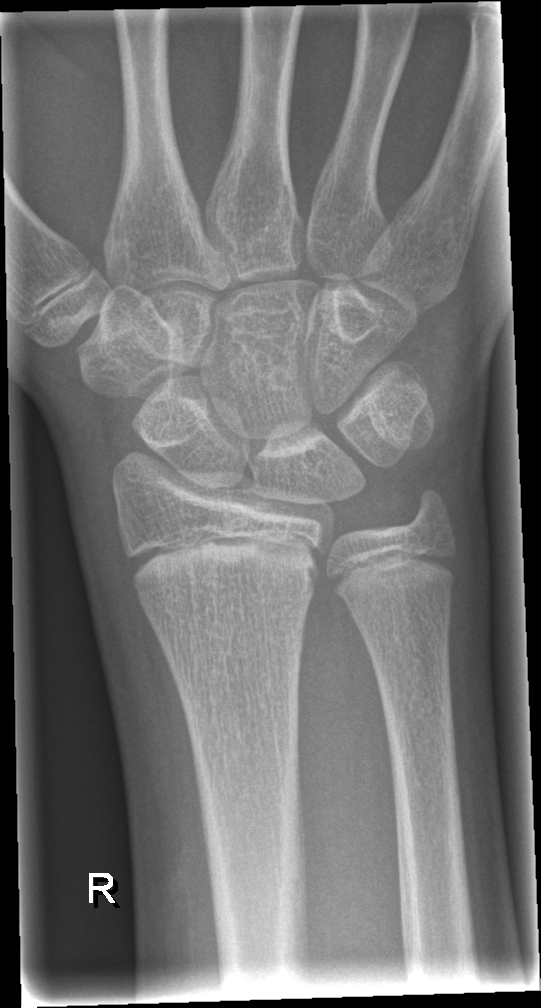
Right wrist XR, AP projection, 14.1y F, index exam
Fx present but not clearly seen in this view.